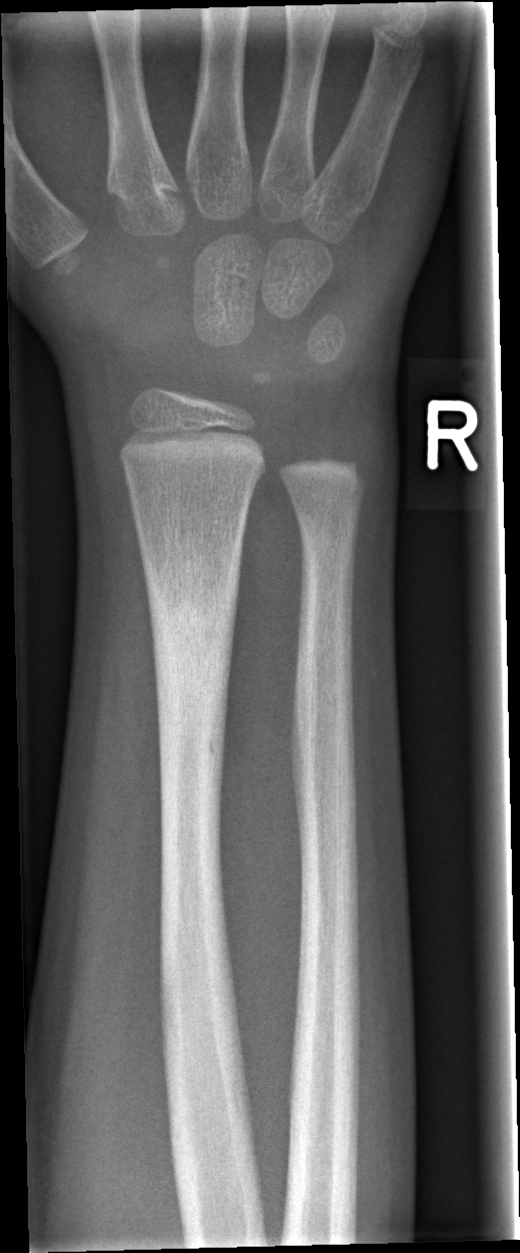
PA, right wrist X-ray, male, 5.8 yo:
FINDINGS: (boxes as x1,y1,x2,y2 (top-left / bottom-right, pixel units)) Bone fracture: [x1=142, y1=544, x2=253, y2=844]; [x1=291, y1=496, x2=364, y2=570].